Right wrist XR, AP projection, image 67.7 mm wide, 470x896. 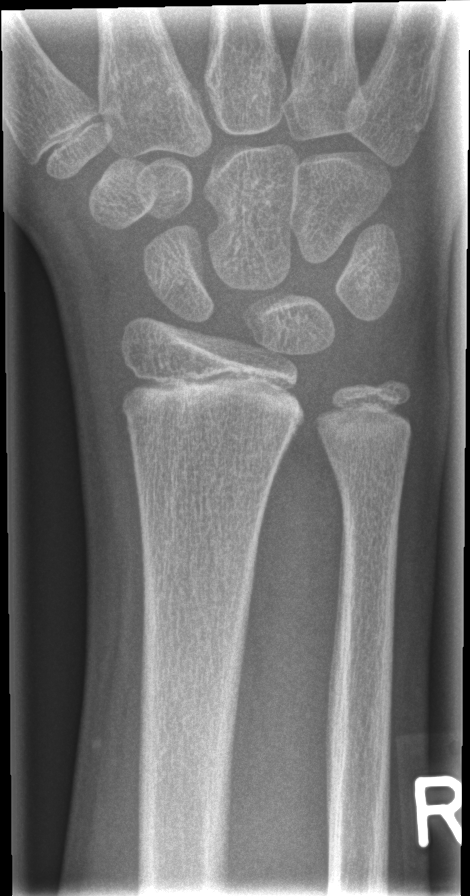

- Fracture: none labeled.